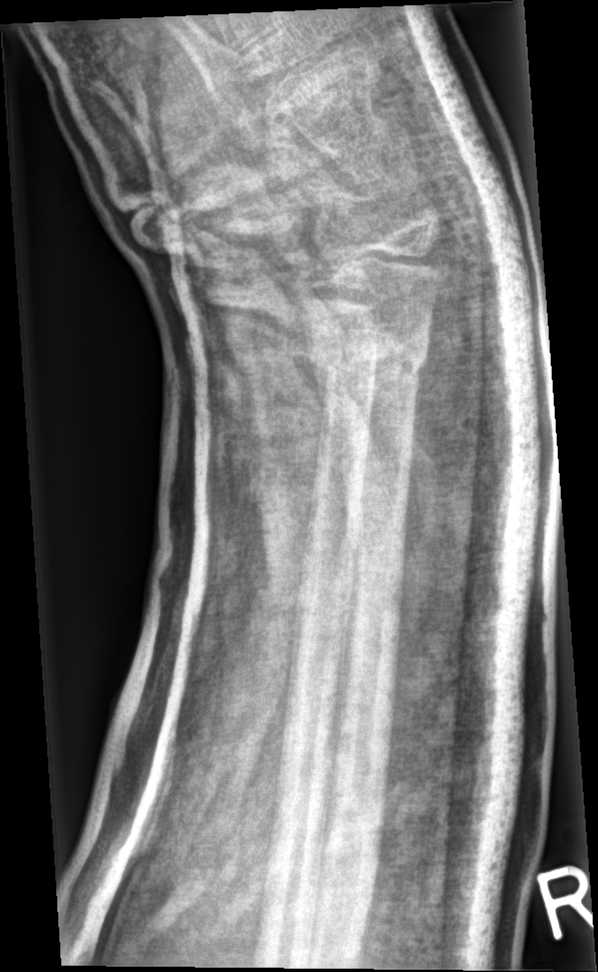
Rt pediatric wrist radiograph | lat projection | pediatric patient (female, age 11.7) | cast in situ:
Fx identified at <307,329>-<431,395>.